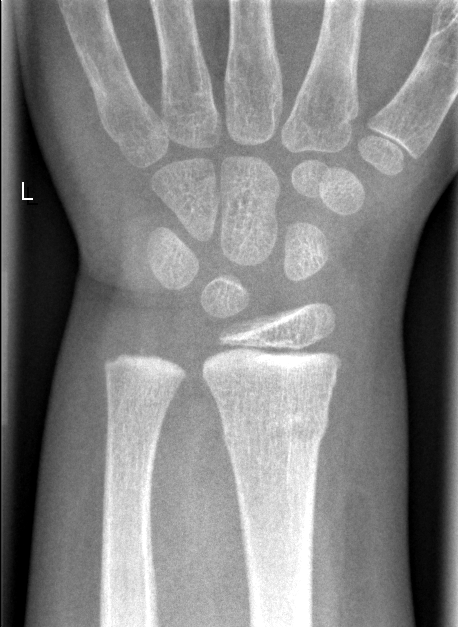 Left plain radiograph of the wrist; PA projection; 66.0 mm image width.
FINDINGS: (pixel coordinates, top-left origin, xyxy) One Fx at [217, 402, 331, 456].